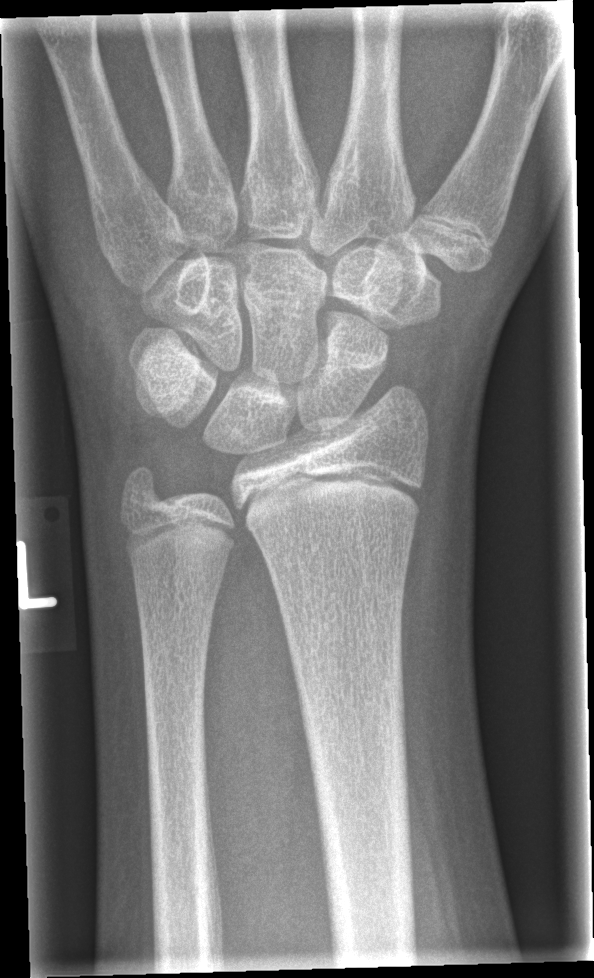 AP · left wrist plain film · 13.7y F · Siemens · 594 by 978 pixels.
FINDINGS: No Fx annotated.